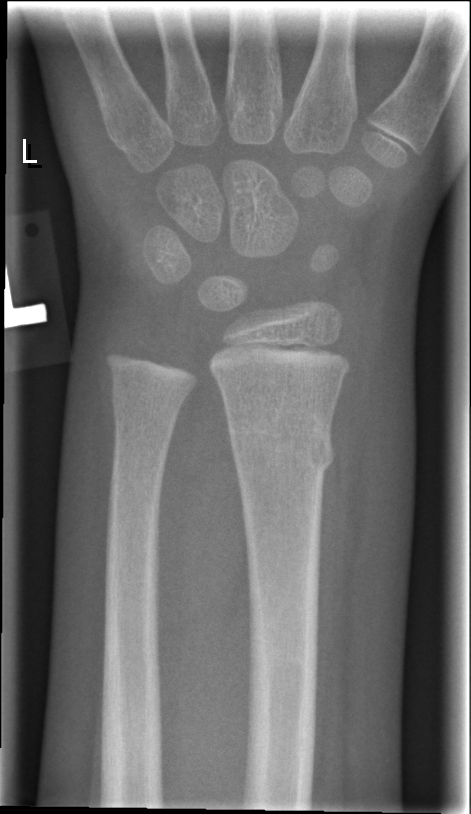
Left pediatric wrist radiograph; frontal:
bone fracture: bbox(229, 415, 337, 478); bbox(110, 395, 179, 444)